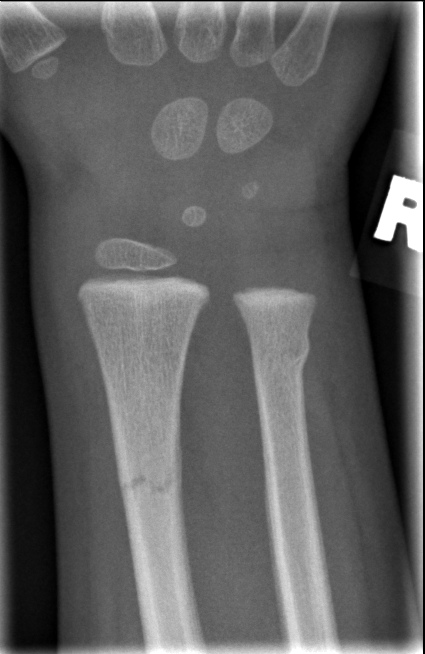 Right wrist radiograph; posteroanterior projection:
AO code 23r-M/3.1; 23u-M/2.1. Fractures — 115,454,186,505
  248,333,311,376.